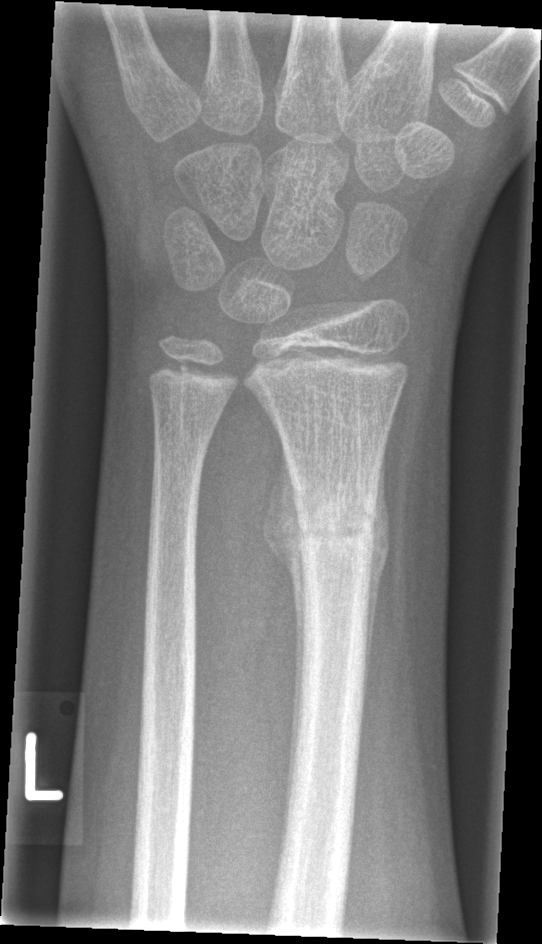
Left wrist X-ray, PA/AP projection, 9.4y M, subsequent exam, acquired on Siemens, 78.0 mm image width
  # boxes as x1,y1,x2,y2 (top-left / bottom-right, pixel units)
  periostealreaction: 2 @ [263, 443, 309, 822] [362, 448, 392, 712]
  fracture: [290, 485, 378, 568]